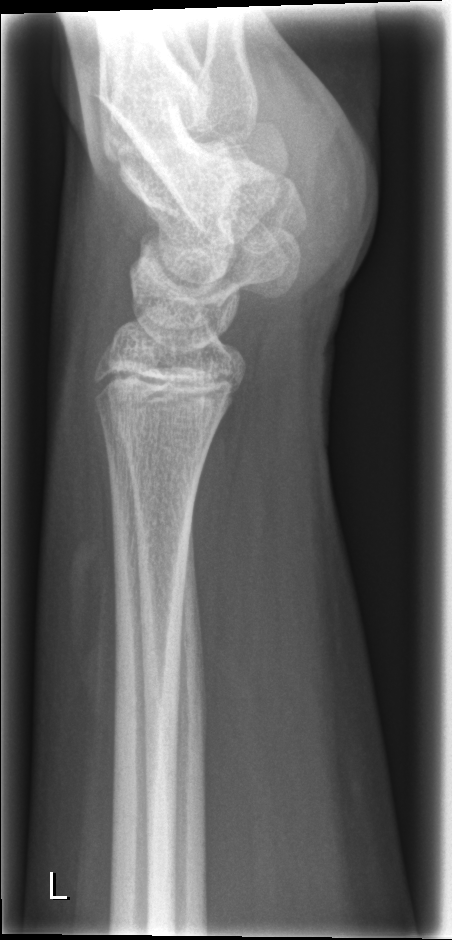 Lat projection; L wrist radiograph; pediatric patient (girl, age 11.7); image 65.1 mm wide.
{
  "fracture": "none labeled"
}